Lateral · L wrist plain film · 12.5y M · image 59.0 mm wide 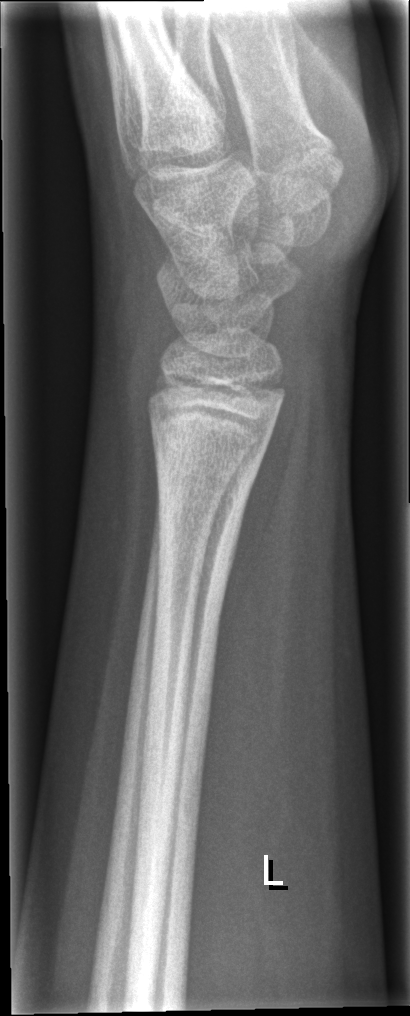
Fracture: <150,408>-<272,511>.
Fracture classified AO/OTA 23r-M/3.1.